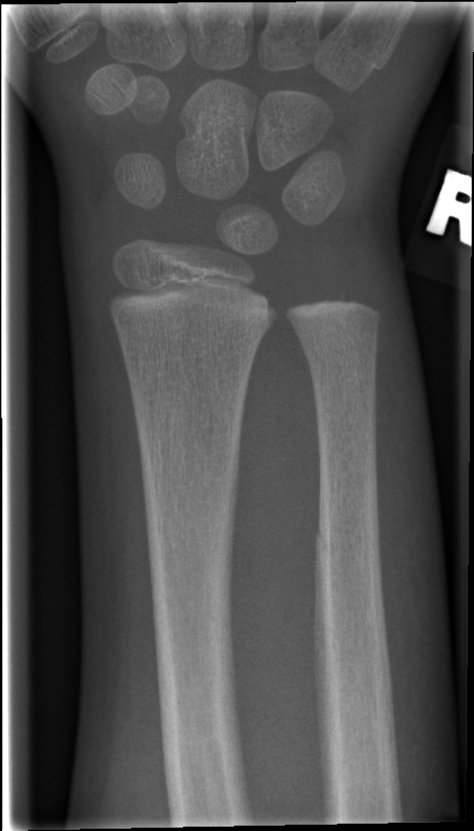

R pediatric wrist radiograph, PA view, age 7.3 y, male:
fracture: none labeled